R wrist plain film | lateral | age 10.3 y, female | 985 x 985 px —
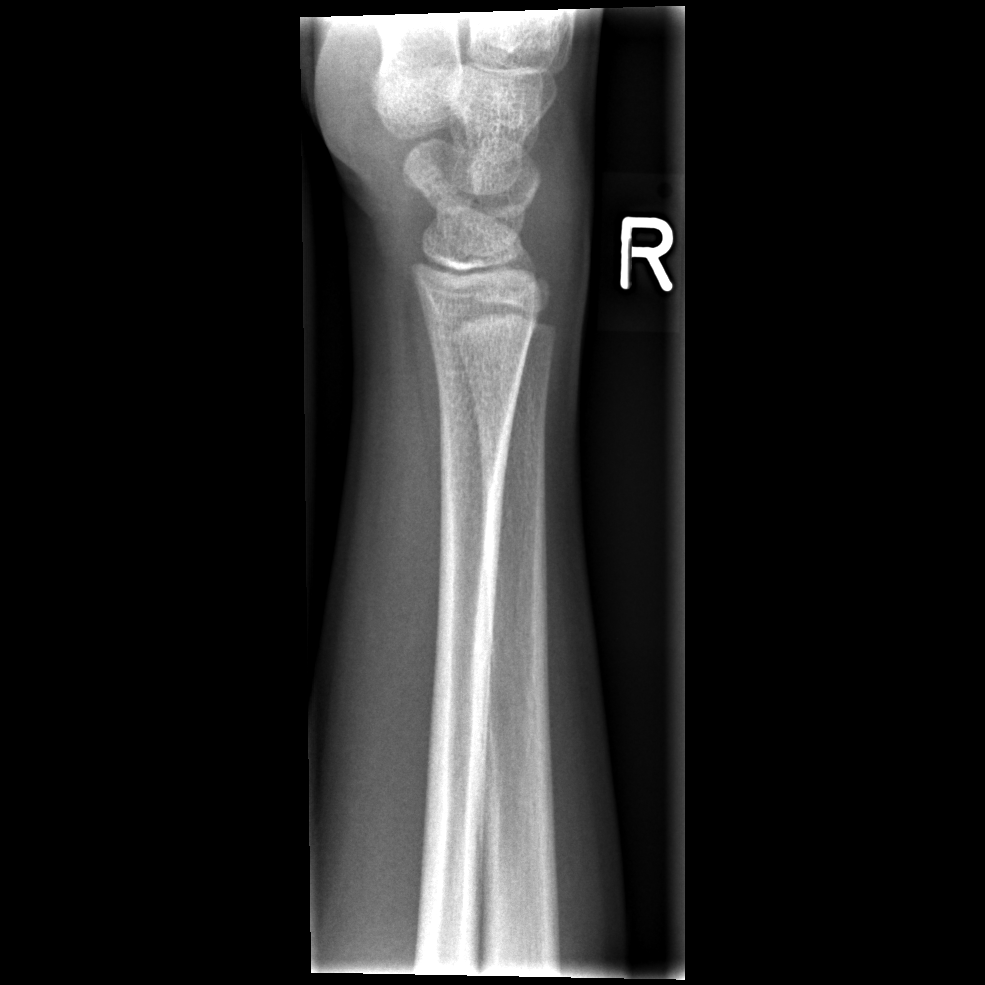
- No fracture annotation.